Lateral, R wrist radiograph
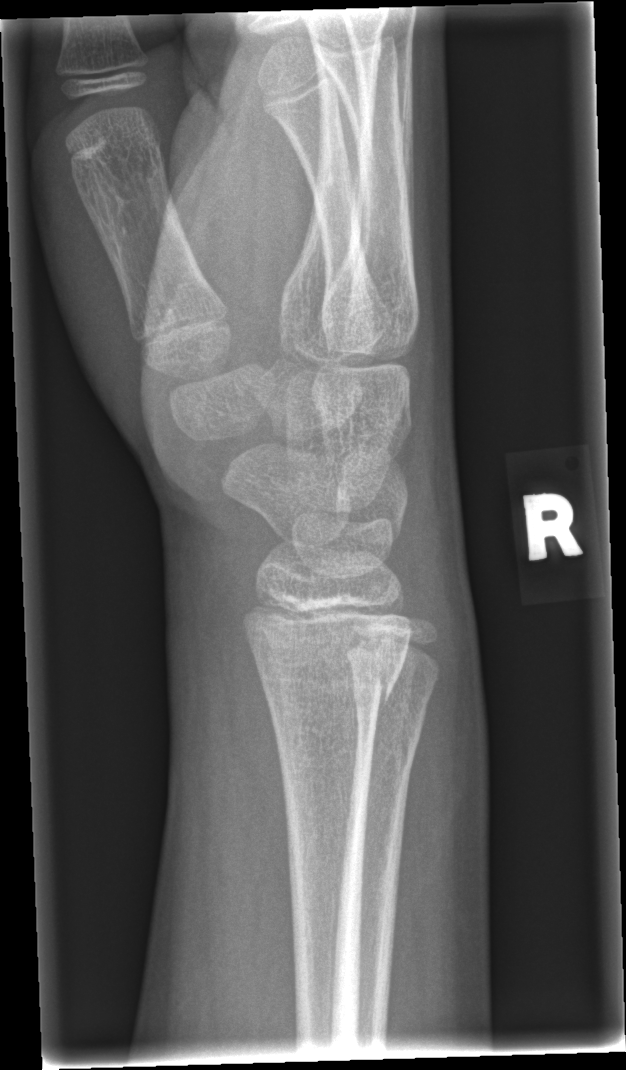
• Fractures — [238, 597, 415, 710], [347, 673, 437, 754].